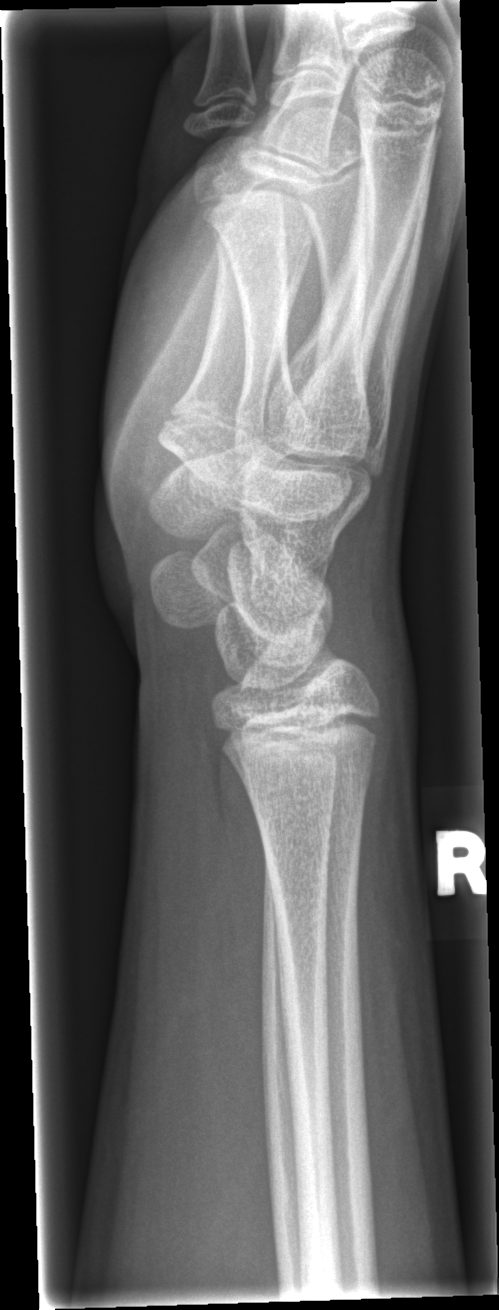
R plain radiograph of the wrist · lat view · 14.9y M —
FINDINGS: Fracture: none labeled.